Left wrist XR · PA projection · index exam · detector: Siemens: 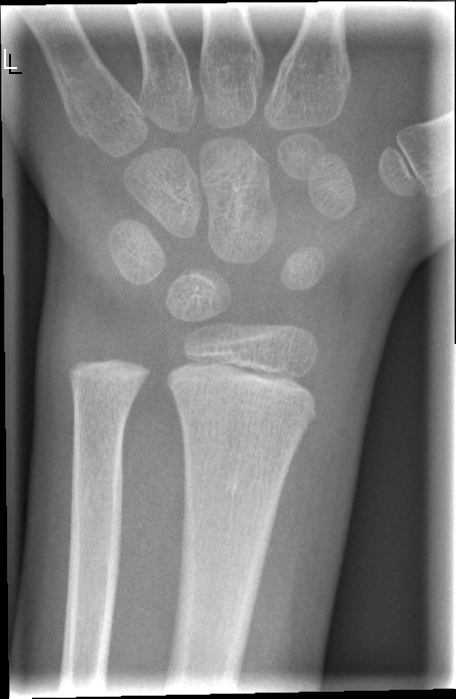 Fracture classified AO/OTA 23r-M/2.1.
Fx: present but not clearly seen in this view.